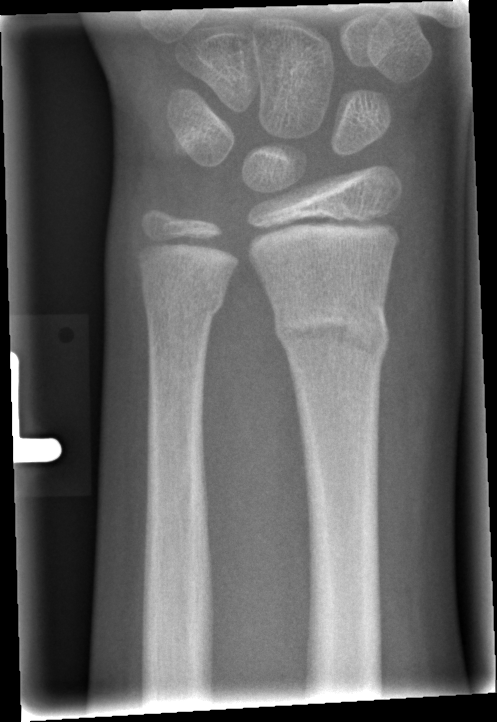
L wrist plain film; frontal view.
{
  "fracture": "269 297 394 365; 140 284 228 324",
  "ao": "23-M/2.1"
}